Lateral view; Rt plain radiograph of the wrist:
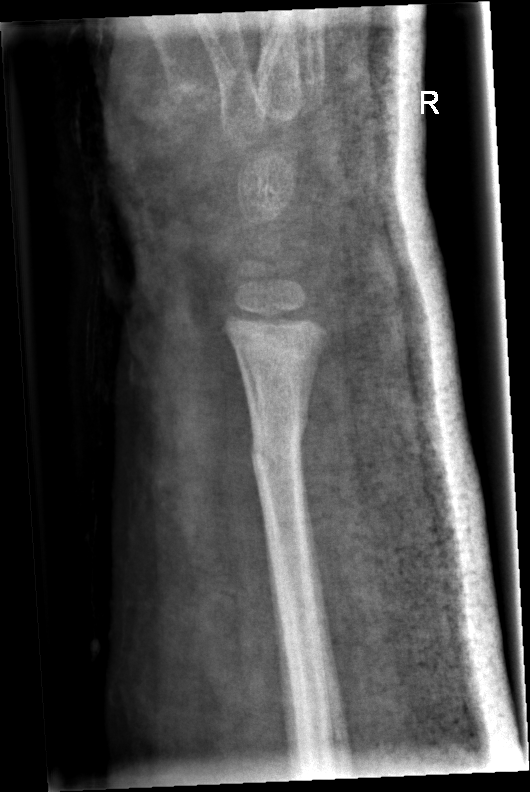
Coordinates are [x1, y1, x2, y2] in image pixels.
Fracture classified AO/OTA 23r-M/2.1.
One fracture at 244,404,311,480.